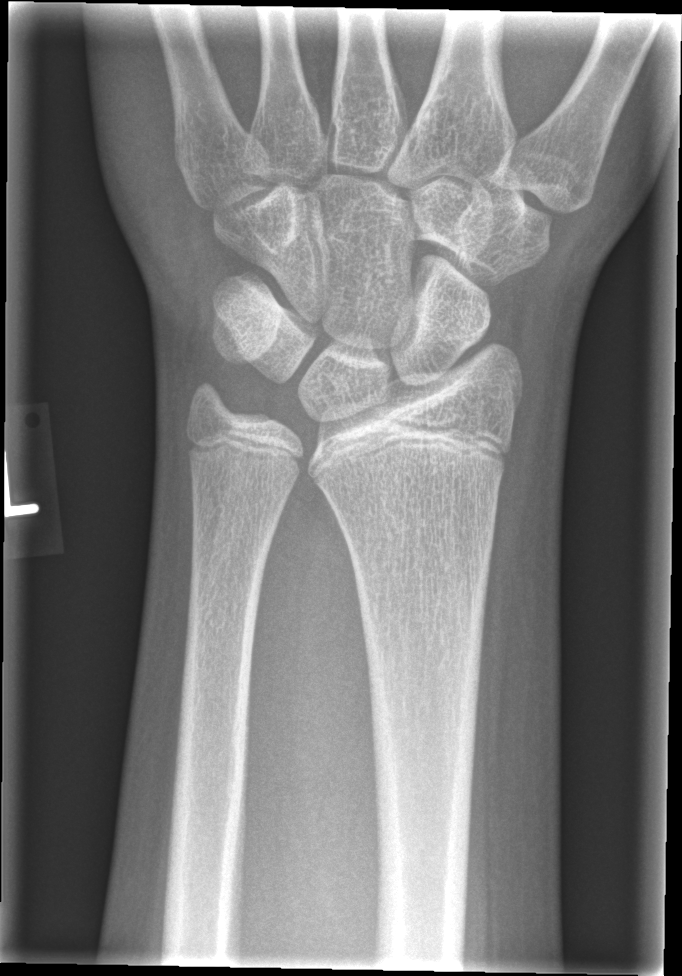

PA/AP projection, left wrist XR —
fracture = none labeled